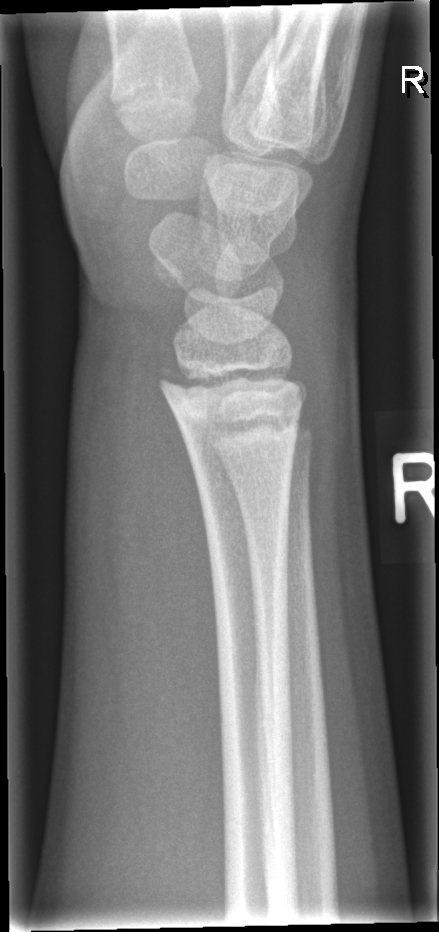
Lateral view · R wrist plain film · age 11 y, male · detector: Siemens —
{"_coords": "coordinates are [x1, y1, x2, y2] in image pixels", "pronatorsign": "1 @ bbox(135, 358, 225, 779)", "fracture": "bbox(154, 354, 309, 415)", "ao": "23-E/1"}